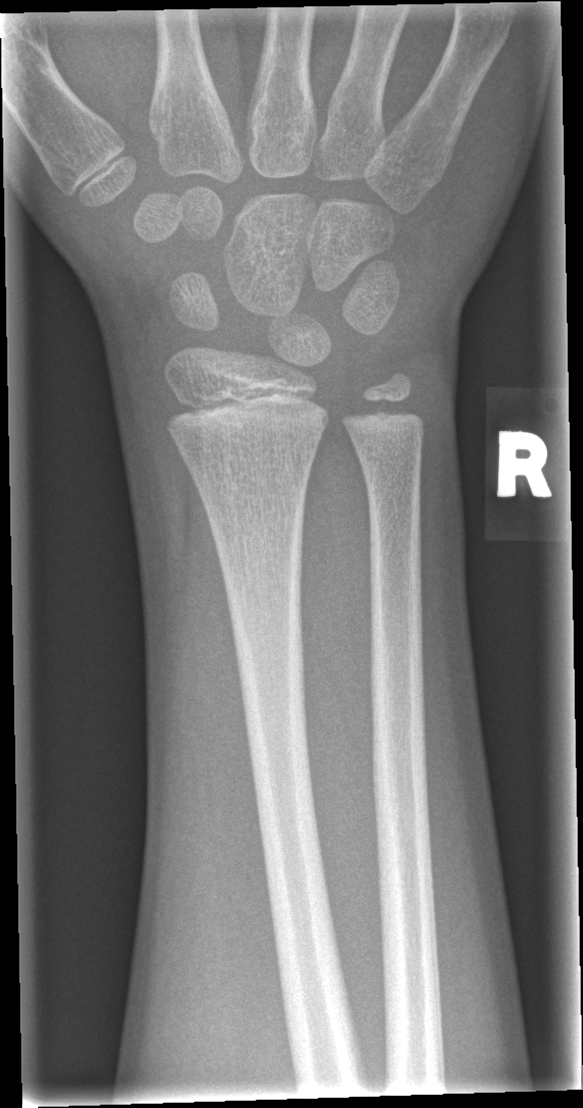 AP projection; R pediatric wrist radiograph; 9.9y M; 583x1108:
• Fracture: none labeled.